L wrist X-ray; PA/AP view; pediatric patient (boy, age 7.8).
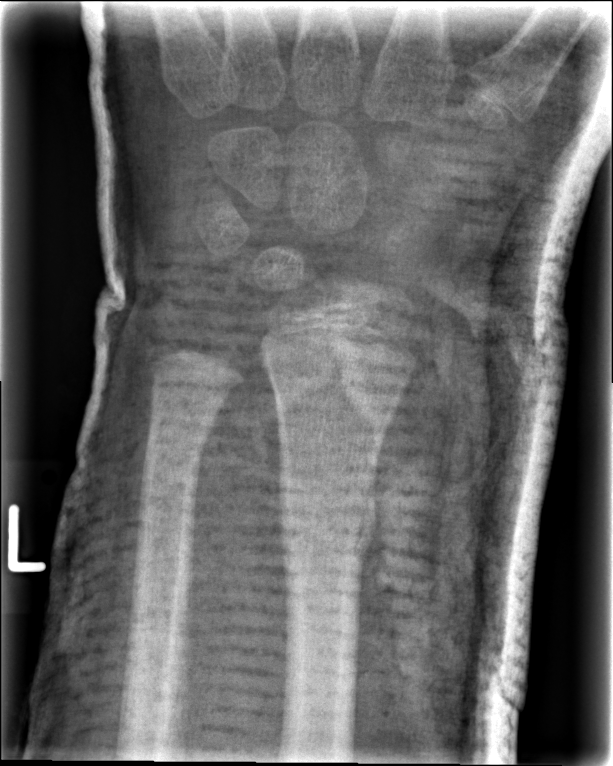 FINDINGS: Fx identified at bbox(271, 472, 380, 560). Fracture classified AO/OTA 23r-M/3.1; 23u-M/2.1.